Posteroanterior | left pediatric wrist radiograph | 12.2-year-old male | imaged through cast —

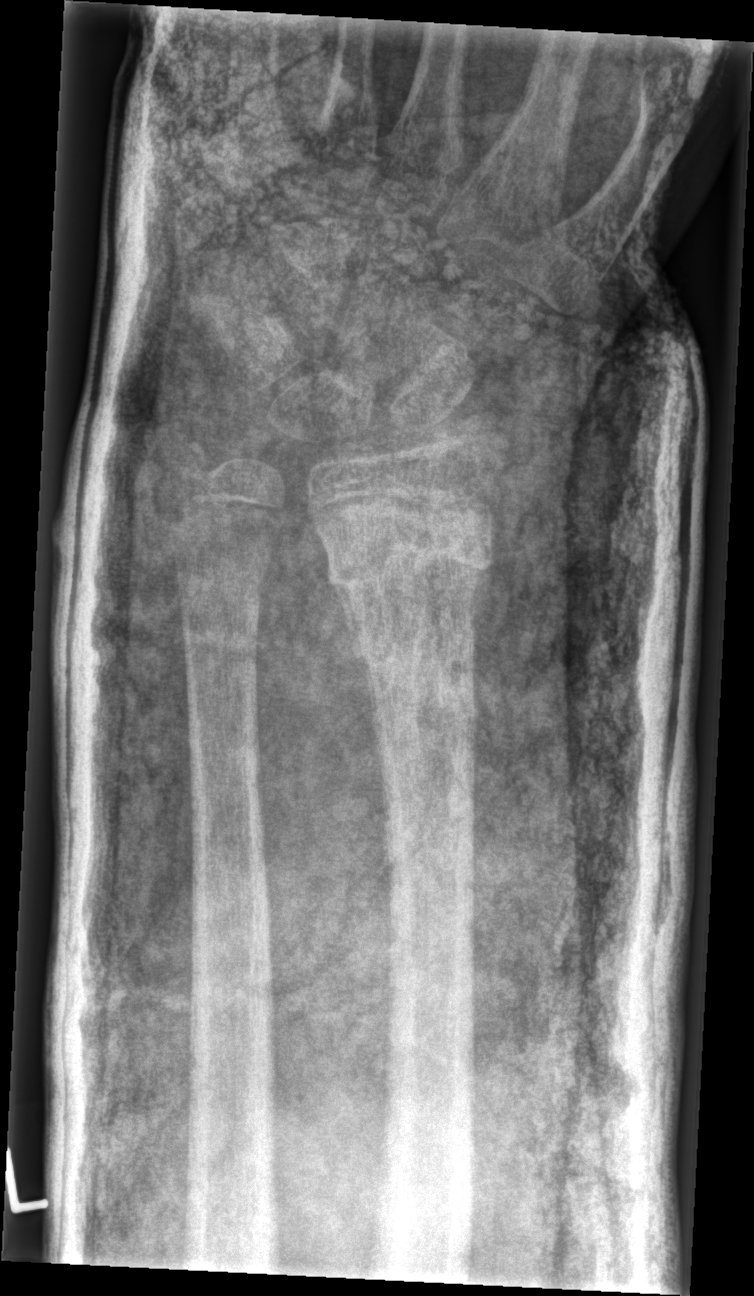 One periosteal reaction at [x1=339, y1=590, x2=365, y2=666].
Fractures — [x1=321, y1=504, x2=496, y2=614]; [x1=158, y1=431, x2=221, y2=497].